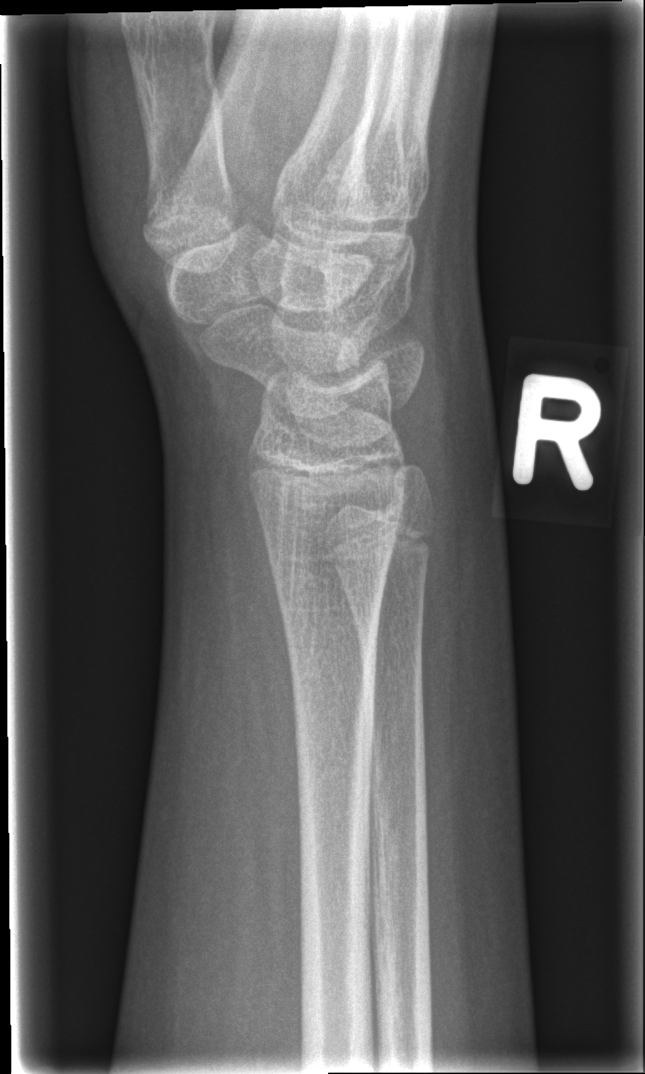

Right wrist XR, lat view, female, 13.4 yo —
Fracture: none labeled.